Rt wrist plain film · lateral view · 10.6y F.

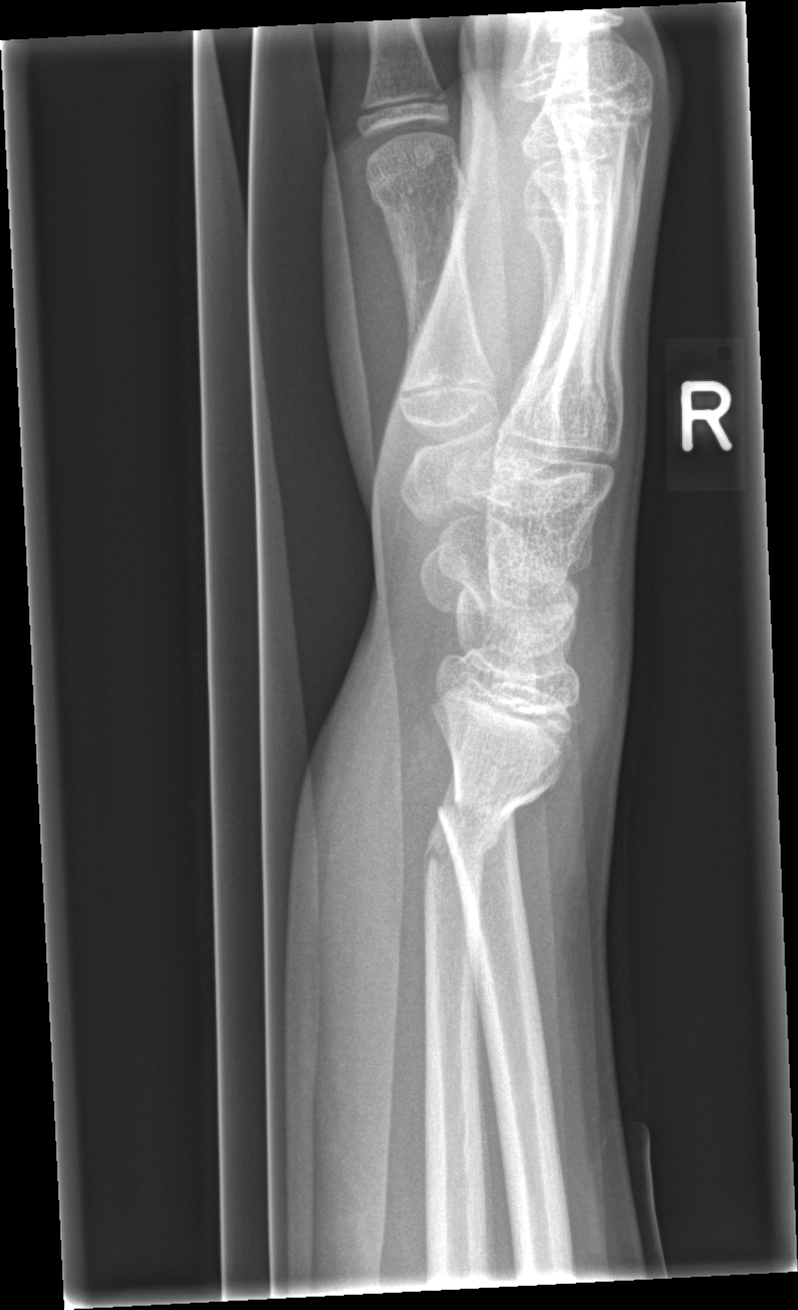
* Coordinates are [x1, y1, x2, y2] in image pixels.
* Soft tissue abnormality: 298,657,456,1213.
* Fractures — 436,770,563,862 | 417,815,506,896.
* Fracture classified AO/OTA 23-M/3.1.